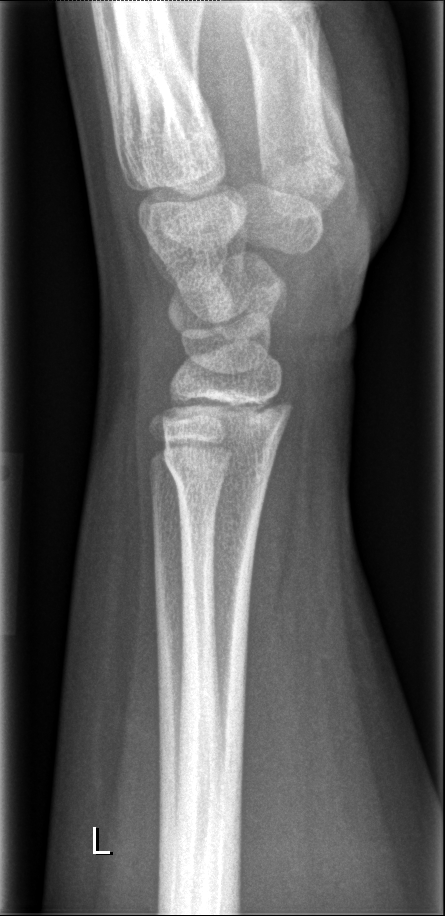 Left wrist pediatric wrist radiograph | lateral projection:
* Fx: 158 434 276 516.
* AO/OTA classification: 23r-M/2.1.